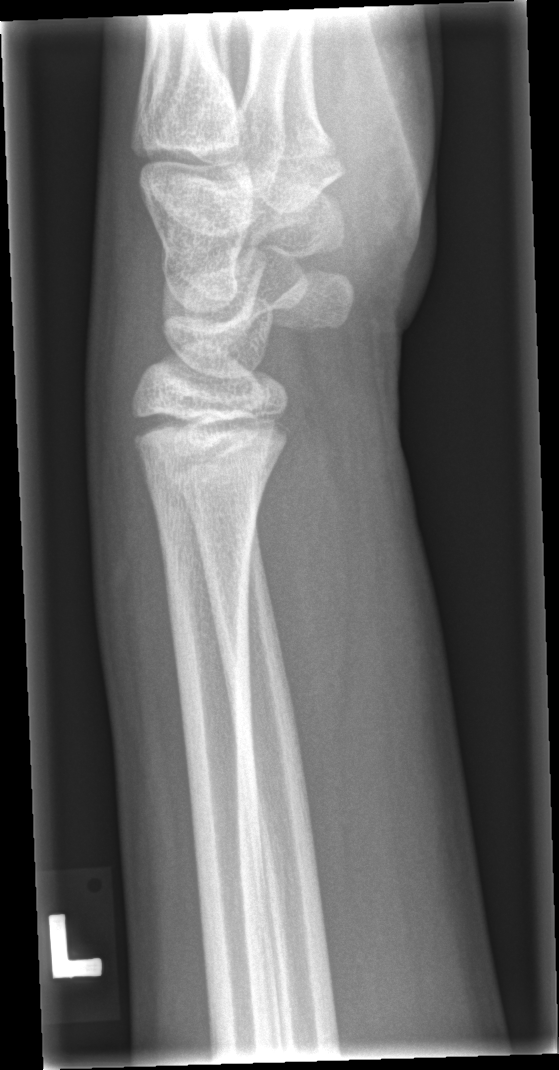
Lt wrist XR, lat view
FINDINGS: Fx — 128,394,298,462. Fracture classified AO/OTA 23r-E/1. Positive pronator fat-pad sign — 254,414,357,808.